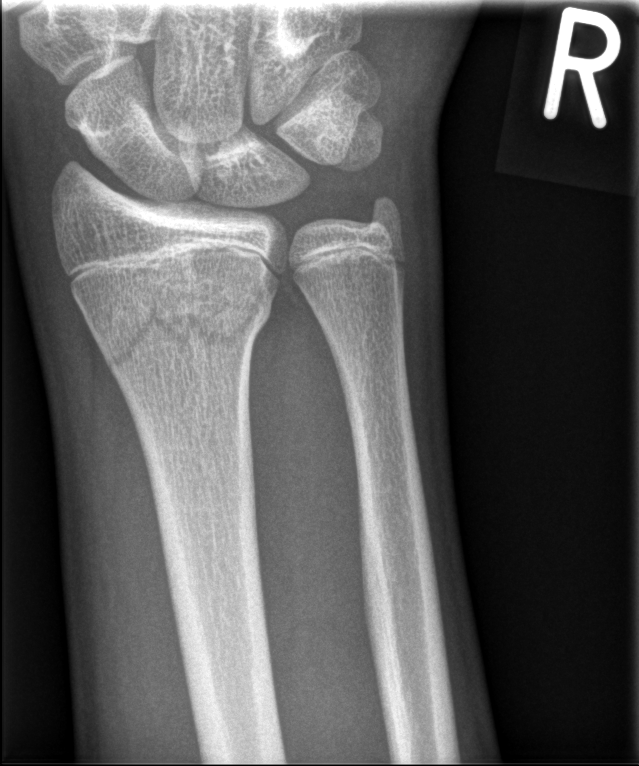
R wrist XR | posteroanterior | image width 92.0 mm.
Pixel coordinates, top-left origin, xyxy.
AO code 23r-M/3.1.
Fracture: (left=89, top=280, right=277, bottom=371).